Frontal projection | Rt wrist X-ray | pediatric patient (girl, age 15) | follow-up | 476x676: 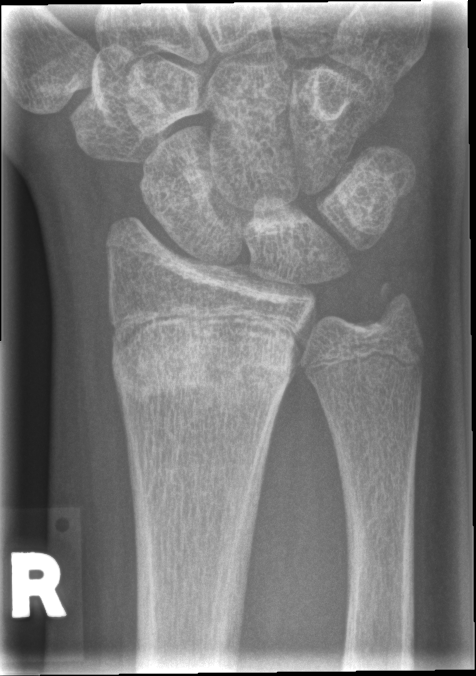 Q: Locate any fractures.
A: Two fractures at [x1=106, y1=318, x2=300, y2=420]; [x1=369, y1=275, x2=412, y2=316]
Q: Bone density?
A: Reduced bone mineral density
Q: AO code?
A: AO code 23r-M/3.1; 23u-E/7